Left wrist XR · PA/AP view · male, 9.6 yo —
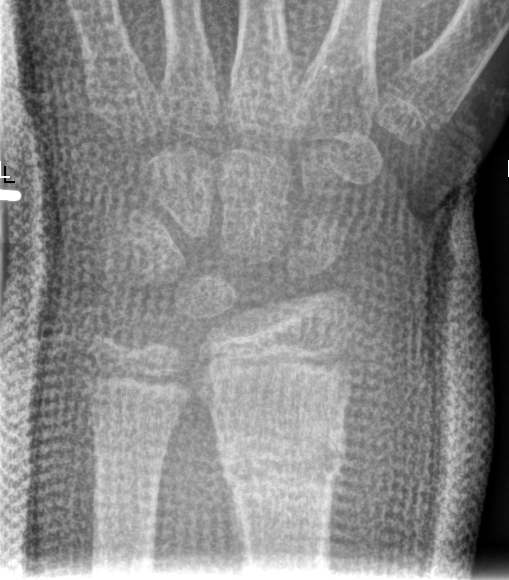

FINDINGS: (bounding boxes in image-pixel xyxy) Fx: <211,422>-<352,496>.